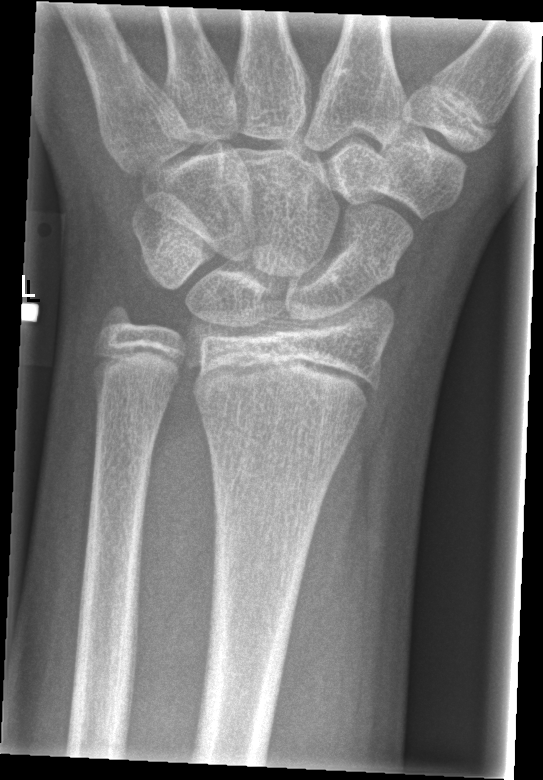 Posteroanterior view · L pediatric wrist radiograph · pediatric patient (female, age 12.9) · index exam
FINDINGS: No Fx annotated.